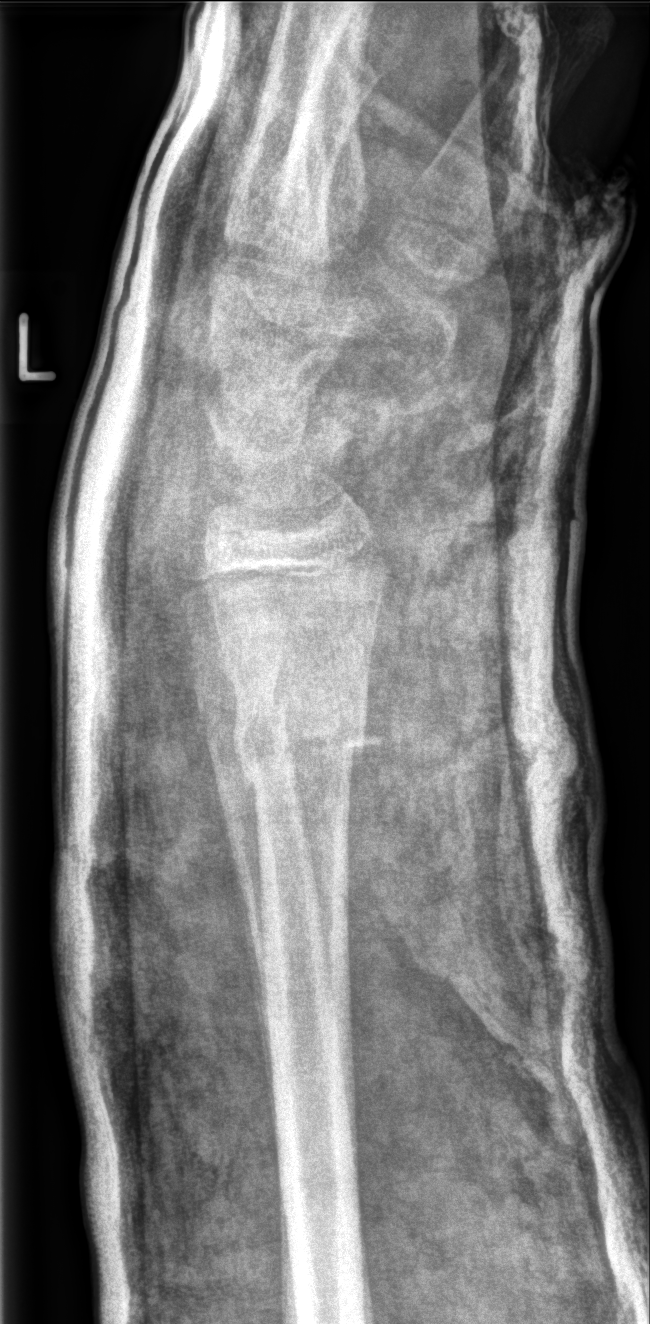

Lat view; Lt pediatric wrist radiograph —
{"fracture": "1 @ bbox(196, 679, 371, 794)", "ao": "23-M/3.1; 23u-E/7"}